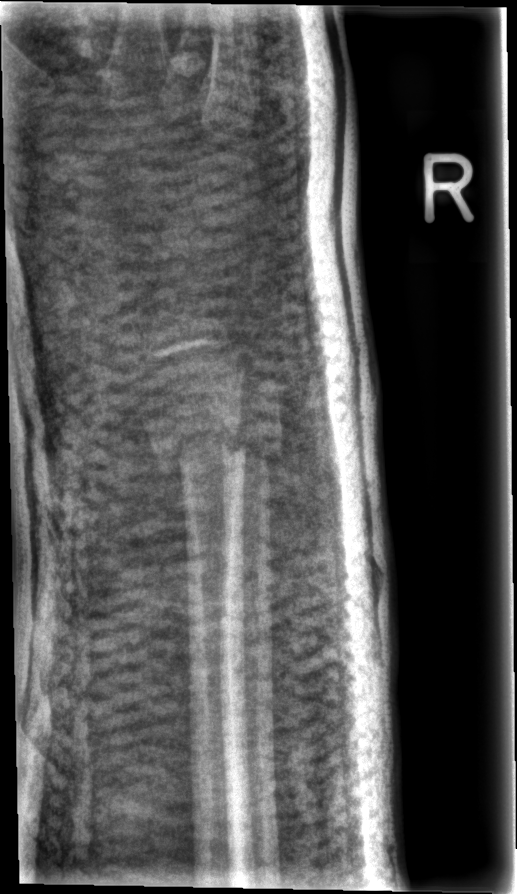

Right wrist XR · lateral
Bone fracture: 2 @ bbox(159, 418, 249, 484); bbox(221, 433, 288, 478)